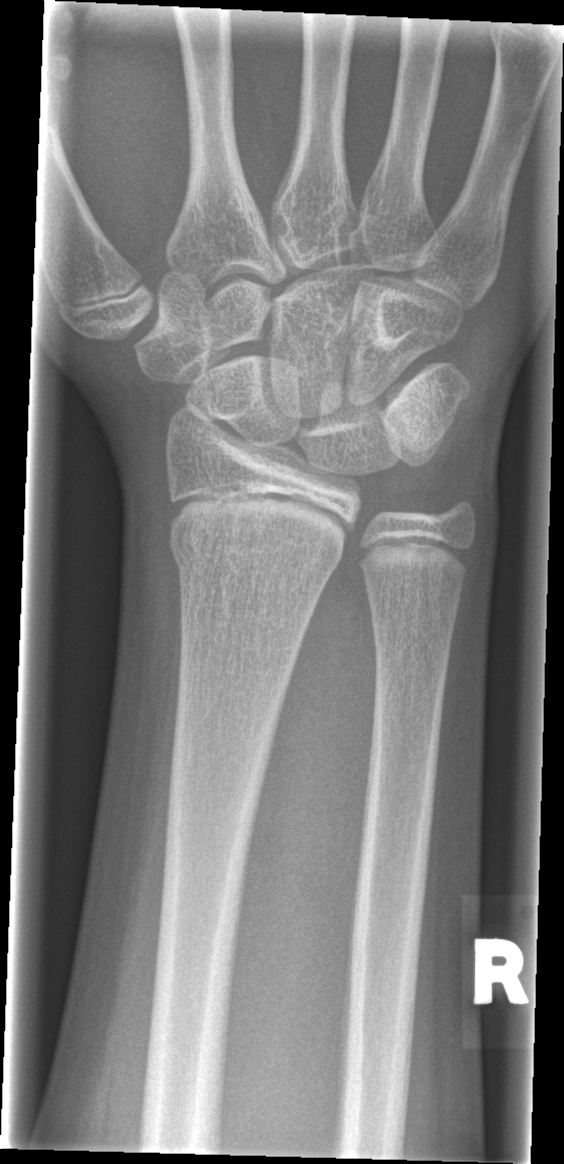 Rt wrist radiograph, PA/AP, image width 81.2 mm.
- Fx — bbox(164, 509, 347, 585).